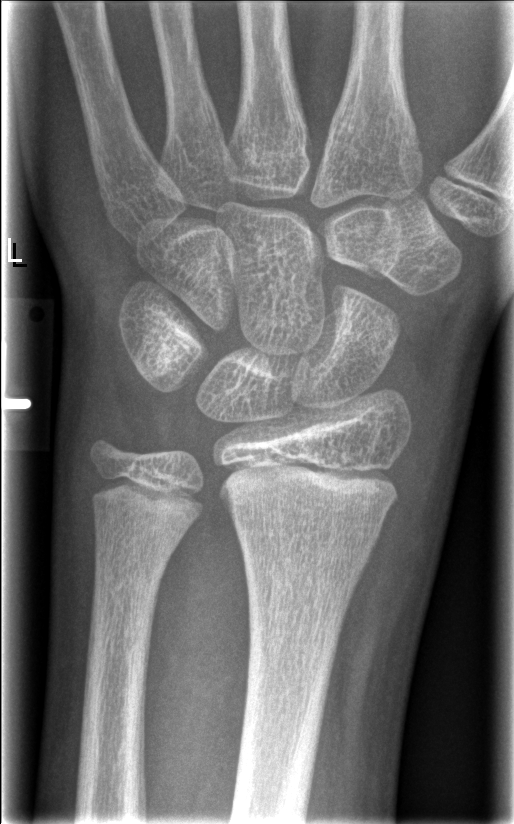

AP projection, L wrist plain film, imaged through cast, 514 x 824 px:
FINDINGS — AO code 23r-M/2.1. Fx present but not clearly seen in this view.